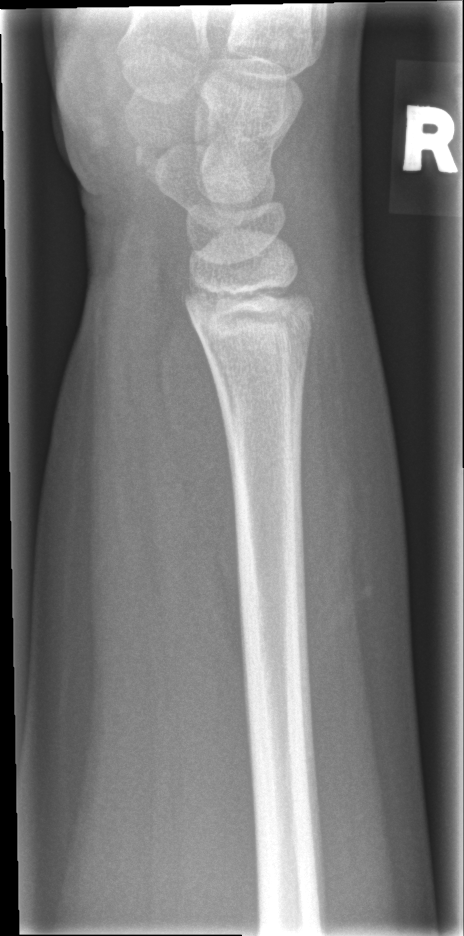 Rt wrist XR; lat; 66.8 mm image width:
Fx: 1 @ [x1=177, y1=268, x2=318, y2=357]